L wrist plain film | frontal projection | boy, 17.5 yo | 582x1240
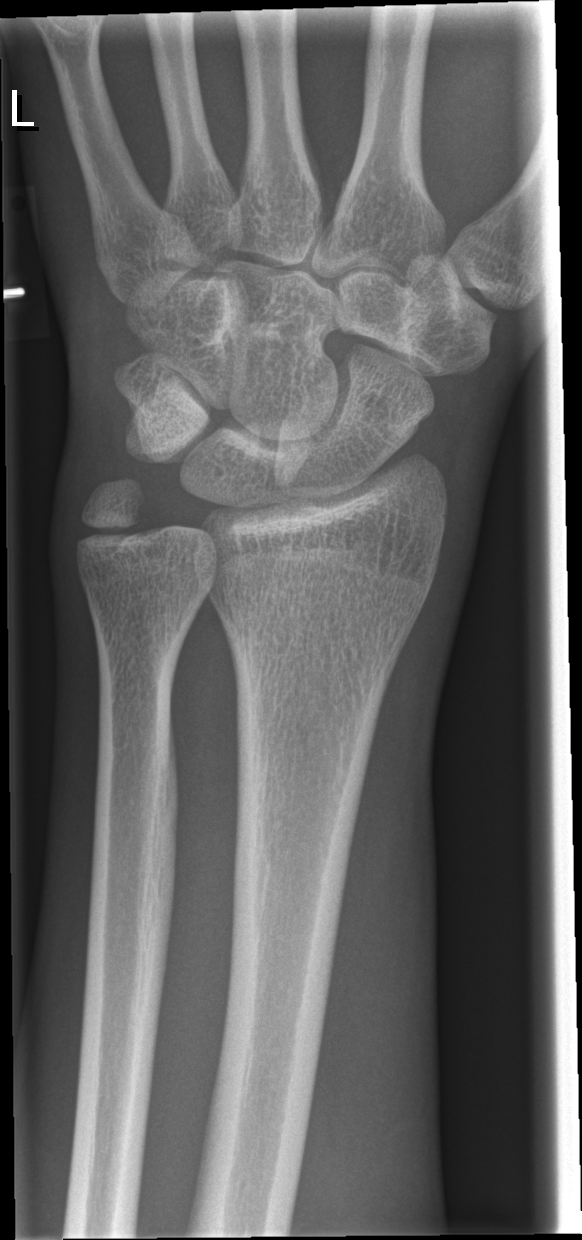 (bounding boxes in image-pixel xyxy)
Q: Fracture present?
A: One fracture at [72, 469, 156, 559]